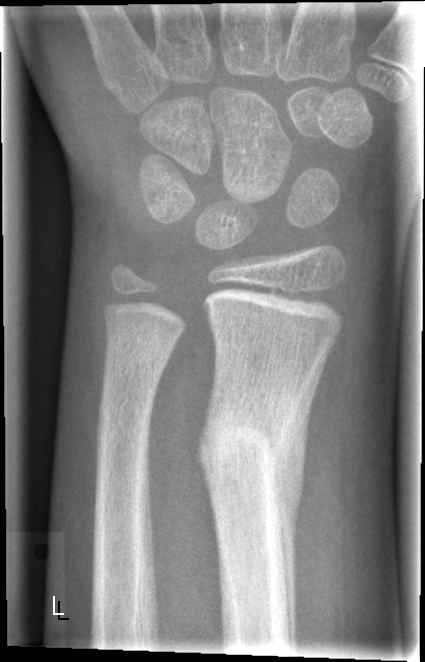
L wrist XR, frontal view, age 6.8 y, girl, image size 425x662 —
Q: Is there periosteal reaction?
A: Periosteal reaction — <264,345>-<325,655>
Q: Is there a fracture?
A: Fx — <195,408>-<292,488>, <93,356>-<167,441>
Q: What is the AO/OTA classification?
A: Fracture classified AO/OTA 23r-M/3.1; 23u-M/2.1